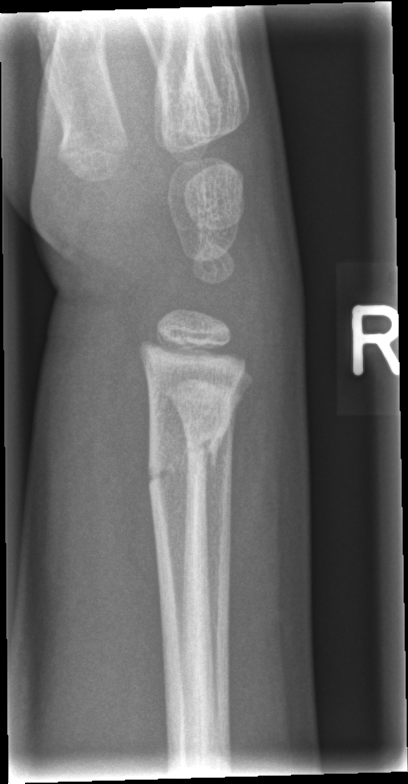

Right wrist radiograph | lateral
Boxes as x1,y1,x2,y2 (top-left / bottom-right, pixel units). Pronator sign identified at (left=85, top=301, right=161, bottom=607). Fracture: (left=140, top=396, right=240, bottom=491).